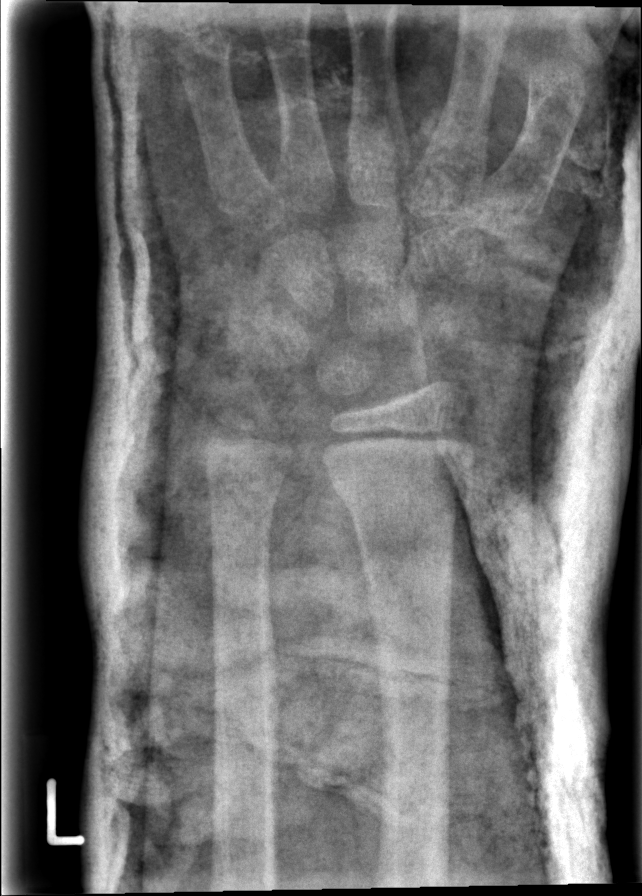
PA/AP | L wrist XR | cast in situ —
AO/OTA classification: 23r-E/2.1. Fracture — (325, 459, 474, 516).